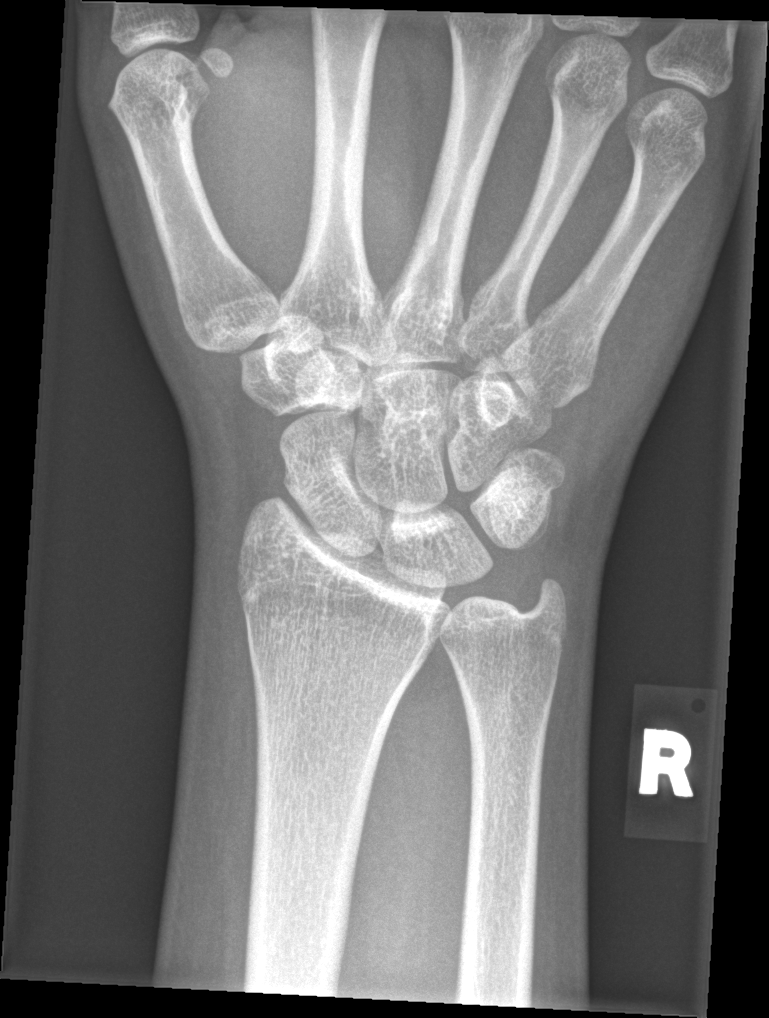 R wrist X-ray; frontal view; 769 x 1018 px —
fracture: none labeled